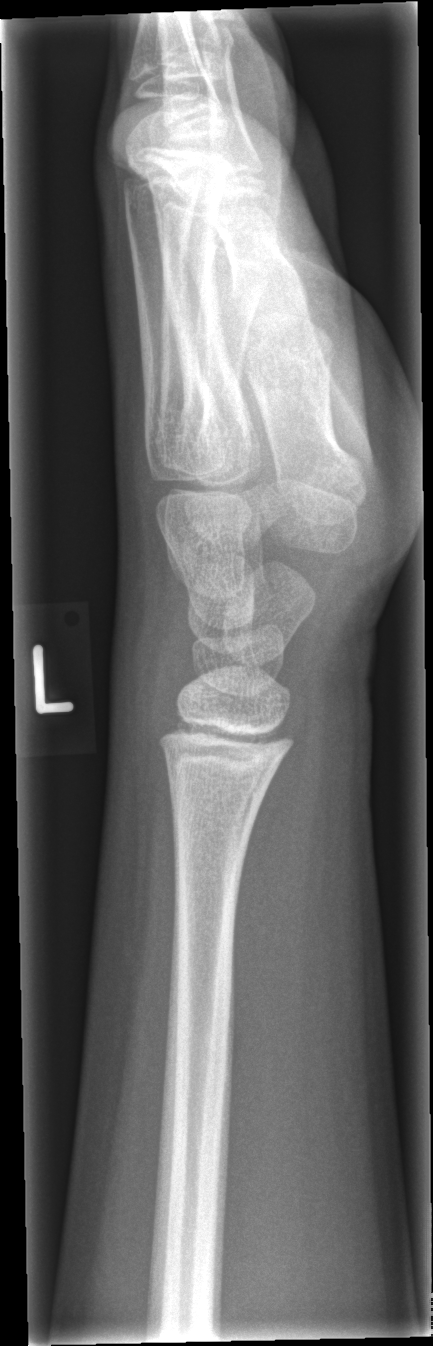
Left wrist X-ray, lat view, pediatric patient (boy, age 10.4), index exam, image 62.4 mm wide, 433 by 1346 pixels.
Bone fracture = none labeled